Lat view; L pediatric wrist radiograph; presentation radiograph —

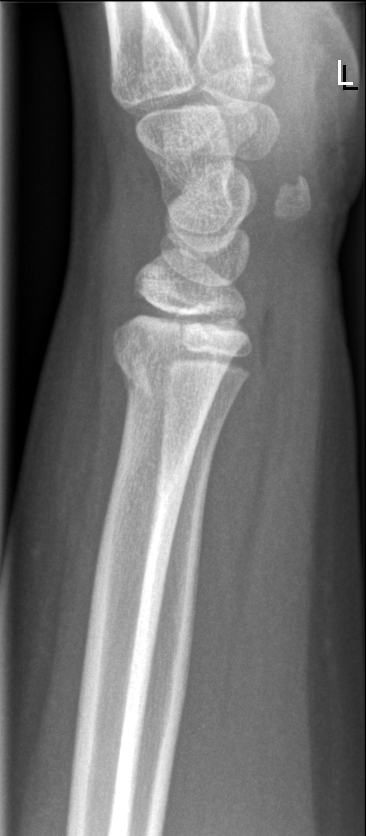

One fracture at <109,322>-<242,411>.